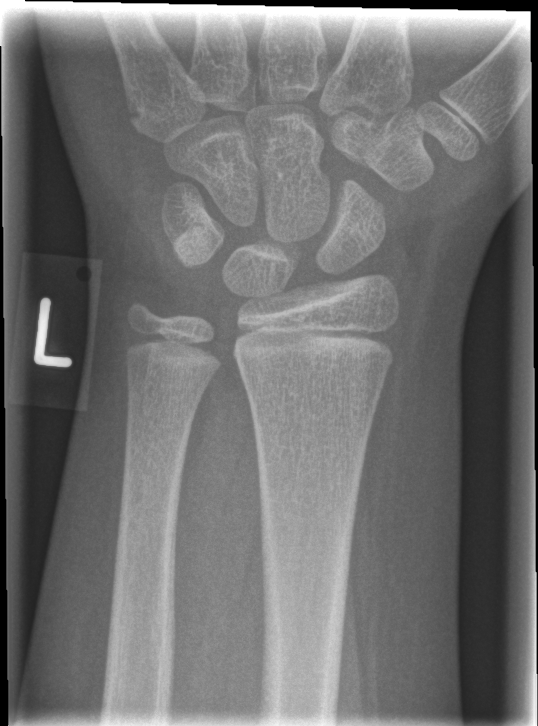 PA projection; Lt pediatric wrist radiograph; initial study; acquired on Siemens:
No fracture annotation.